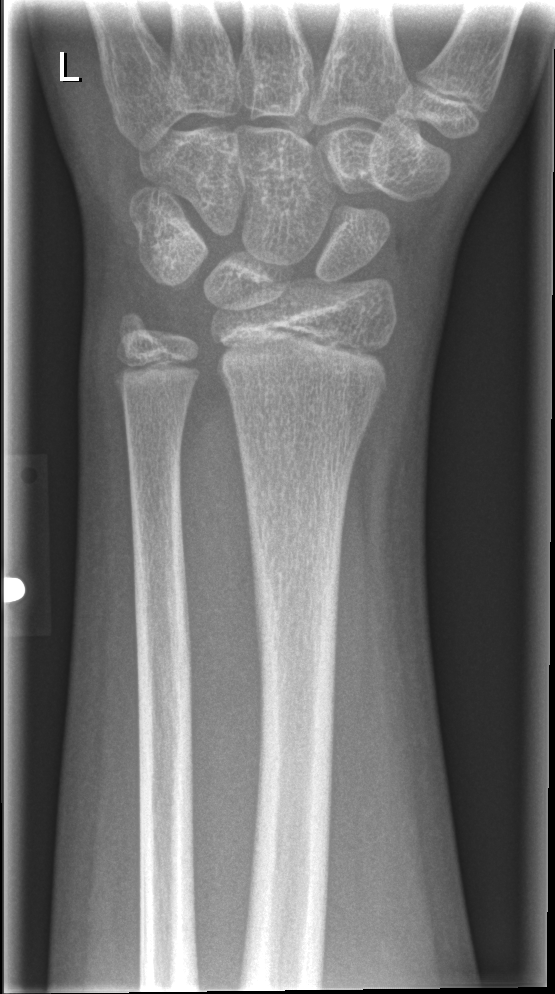
Left plain radiograph of the wrist, PA/AP, 9.7y F.
Fx: none labeled